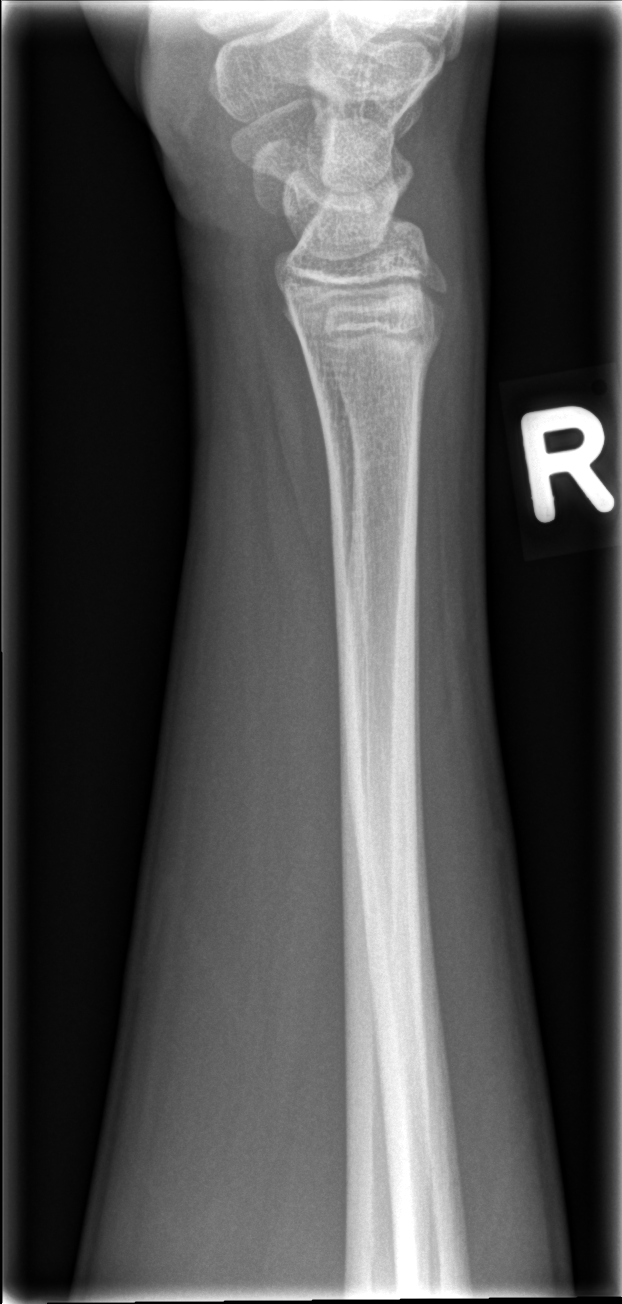

Rt pediatric wrist radiograph, lateral projection, 622 by 1304 pixels
Bone fracture identified at (288, 291, 449, 394). Fracture classified AO/OTA 23r-M/2.1.